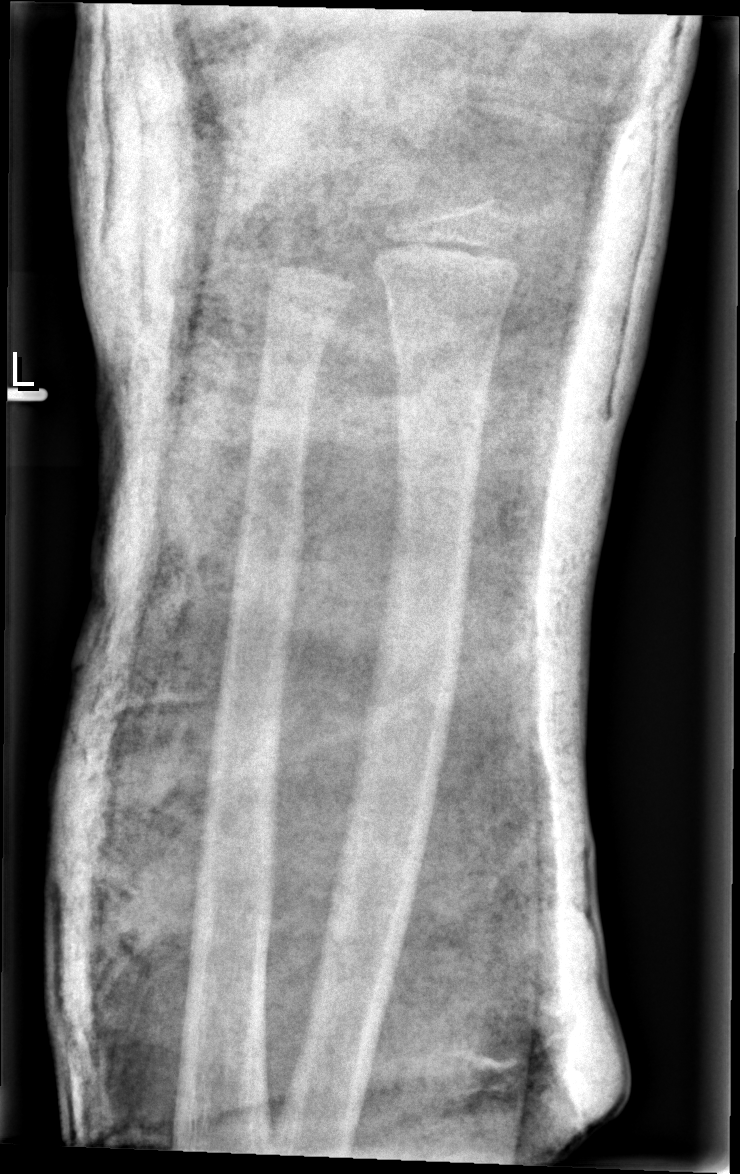
AP projection · Lt wrist X-ray · age 6.6 y, male · cast present:
{
  "fracture": "1 @ [381, 302, 505, 359]",
  "ao": "23r-M/2.1"
}